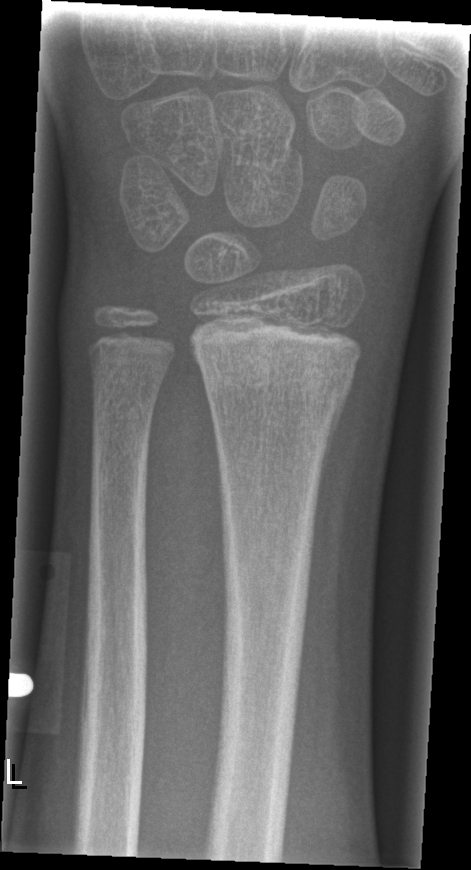

AP · Lt plain radiograph of the wrist · acquired on Siemens.
(bounding boxes in image-pixel xyxy)
bone fracture = 1 @ [x1=189, y1=316, x2=360, y2=415]
osteopenia = present